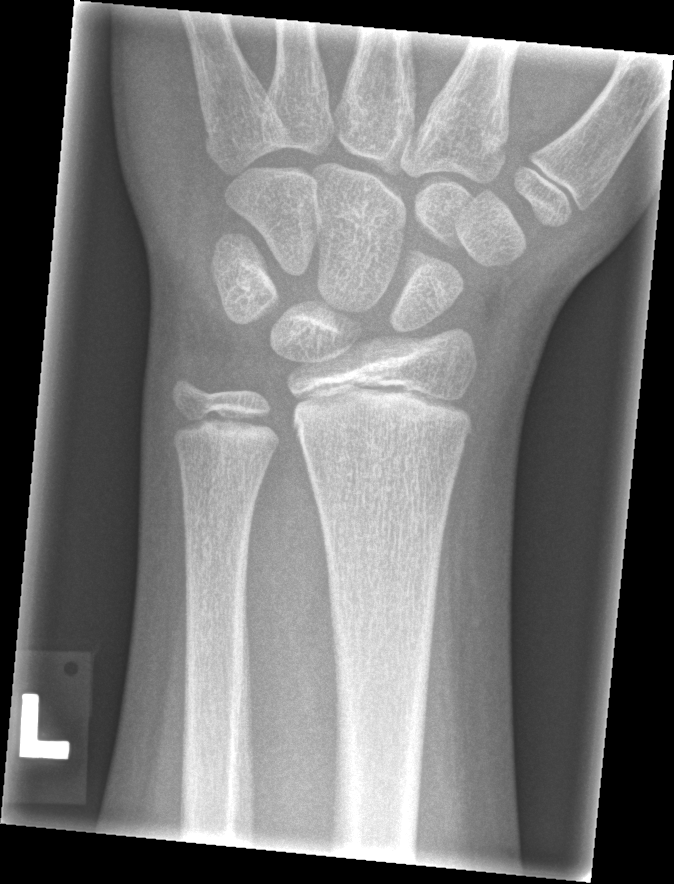

L pediatric wrist radiograph; posteroanterior view; 9.3y M; acquired on Siemens; 674 x 884 px:
fracture: none labeled